Frontal | left wrist plain film | follow-up: 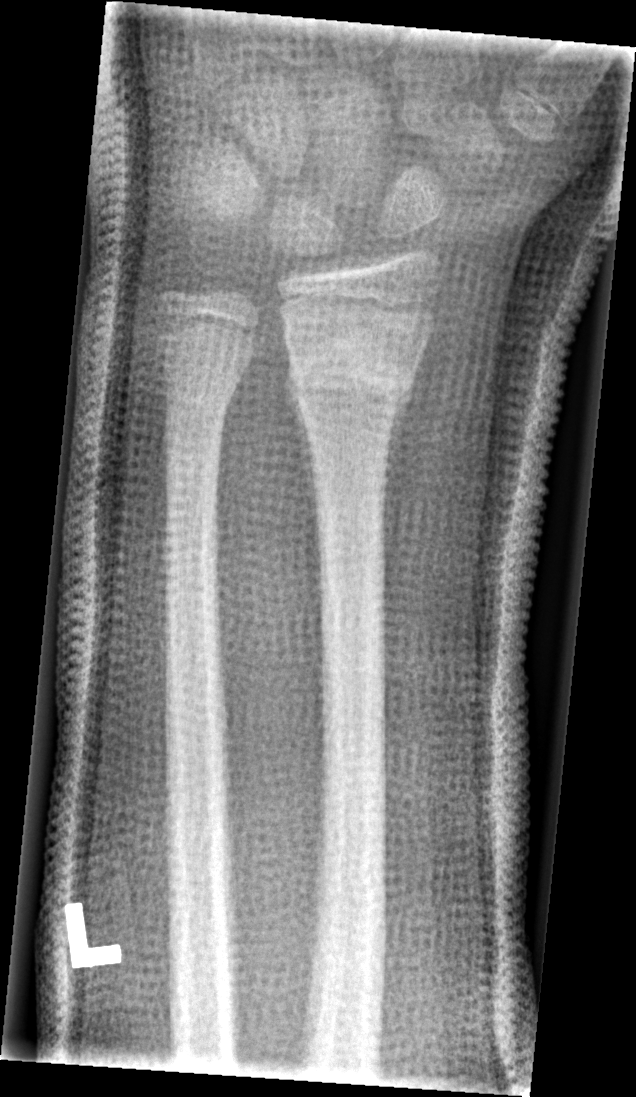

Bone fracture = 285 340 420 428
  158 368 249 434
AO/OTA = 23r-M/3.1; 23u-M/2.1
Periosteal reaction = 2 @ 284 355 322 592 | 383 369 414 545